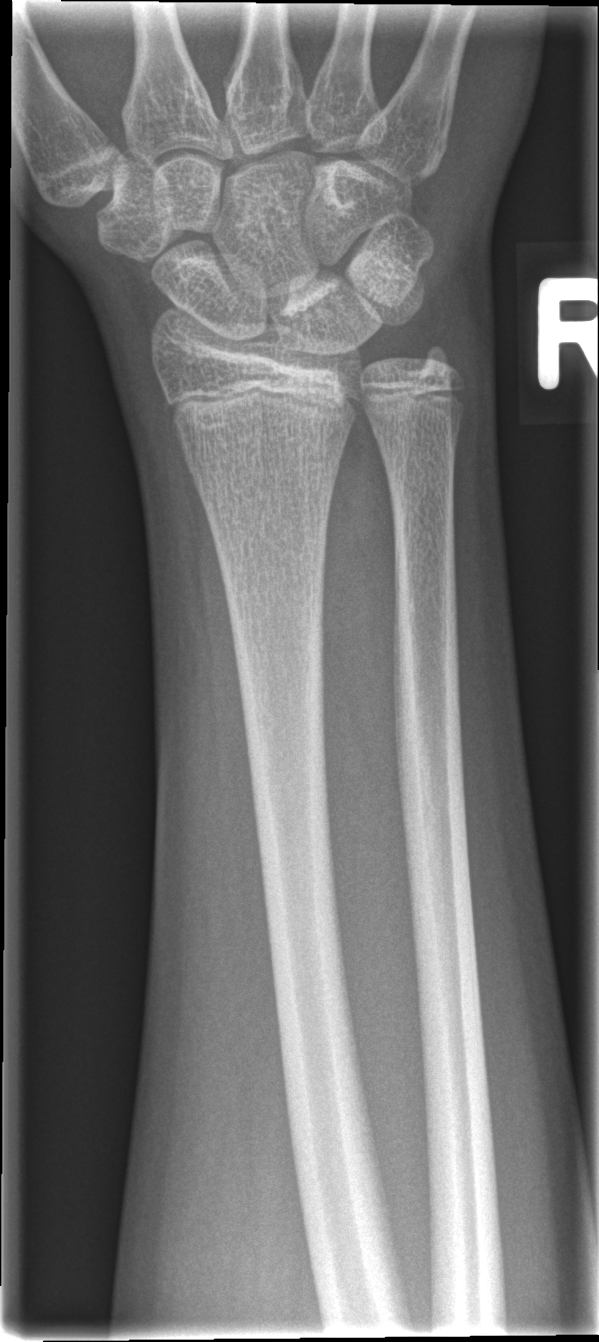

R wrist radiograph · frontal · girl, 13.6 yo · detector: Siemens.
* Fracture: none labeled.